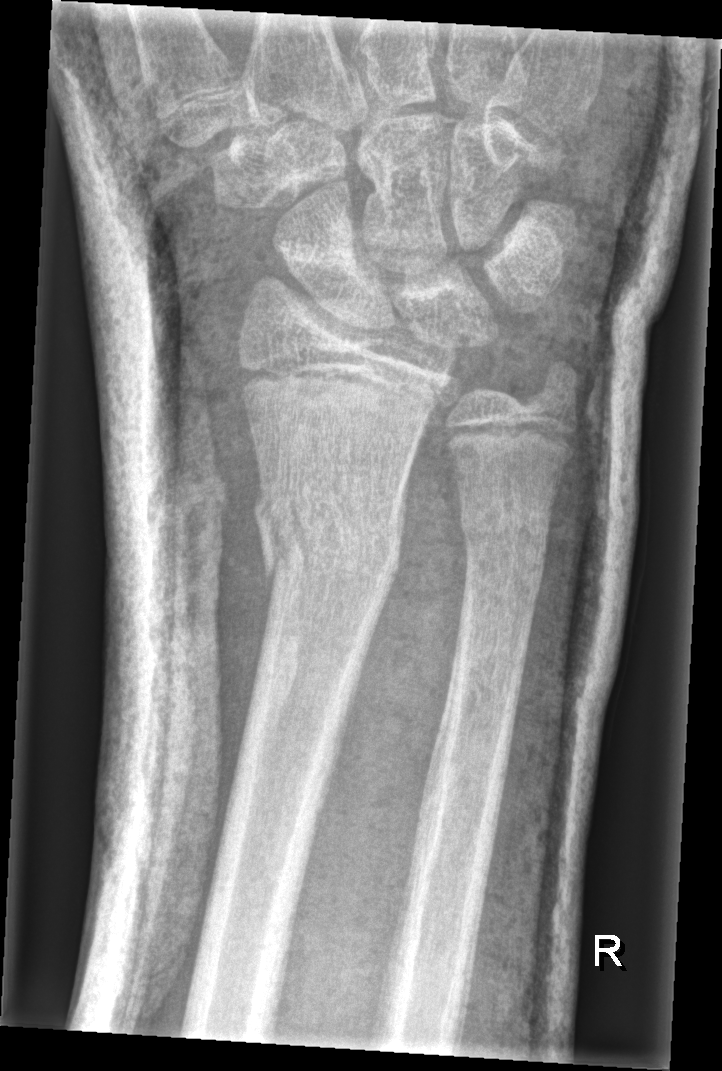

Rt pediatric wrist radiograph | posteroanterior projection | 17-year-old male | cast in situ | Siemens —
• Pixel coordinates, top-left origin, xyxy.
• Bone fracture identified at [x1=250, y1=477, x2=406, y2=601] [x1=451, y1=496, x2=558, y2=571].
• AO/OTA classification: 23-M/3.1.